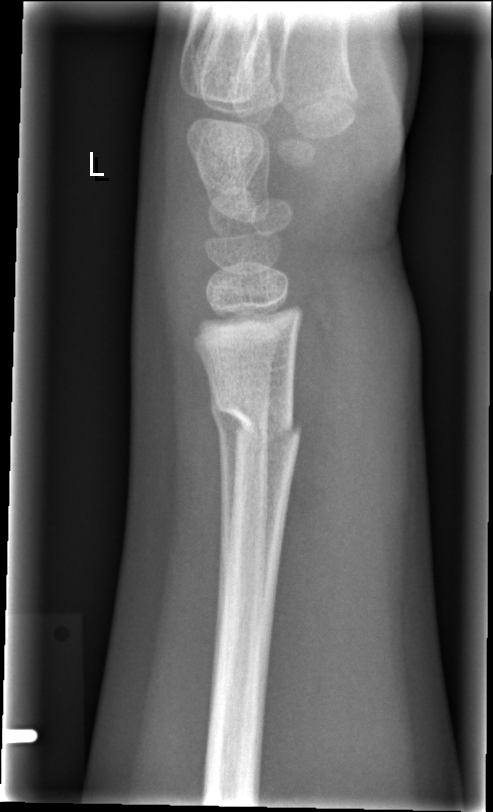
Lat | L plain radiograph of the wrist
• Pronator quadratus fat-pad sign: bbox(269, 280, 360, 650).
• Fx identified at bbox(213, 394, 300, 455).